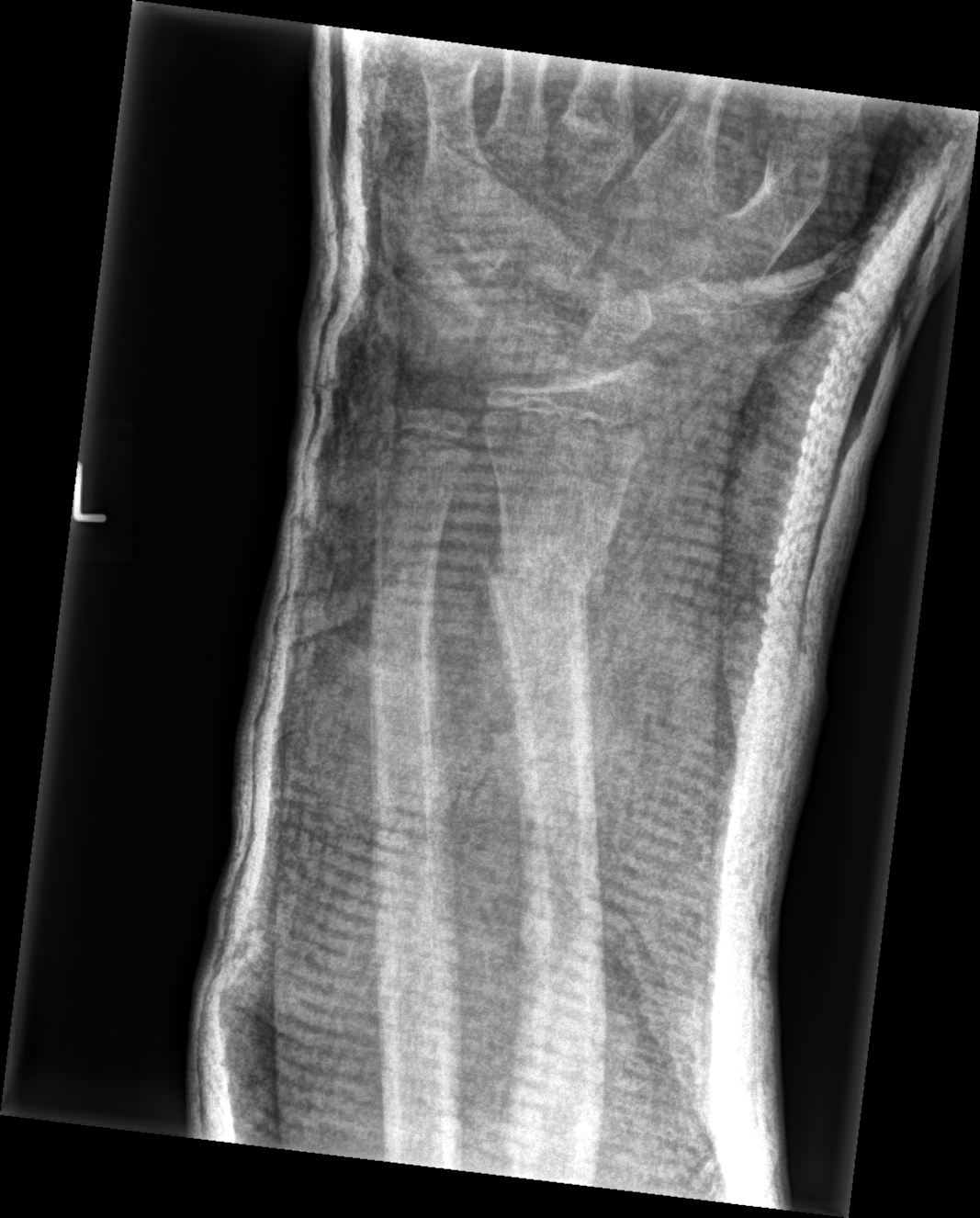

Posteroanterior view | Lt plain radiograph of the wrist | 10.3-year-old male | subsequent exam | cast present | 153.6 mm image width | image size 980x1218.
Q: Any fracture seen?
A: Fx: (left=479, top=536, right=610, bottom=612), (left=365, top=641, right=440, bottom=710)